L pediatric wrist radiograph, posteroanterior, image size 542x1074 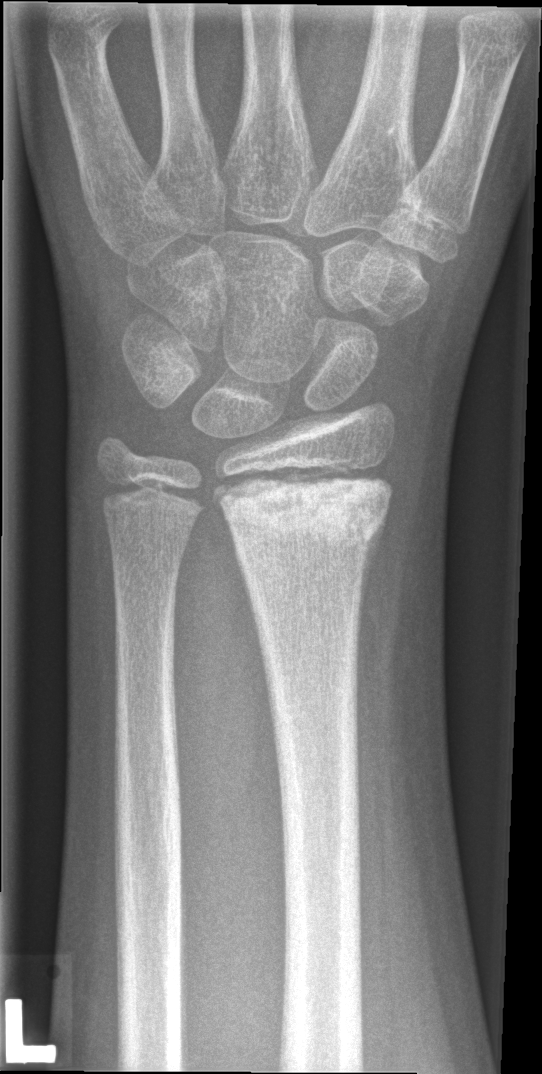
{
  "fracture": "218 479 392 555",
  "ao": "23r-E/2.1",
  "osteopenia": "present"
}